Frontal · R wrist radiograph · 15.1-year-old male · 794 x 1250 px:
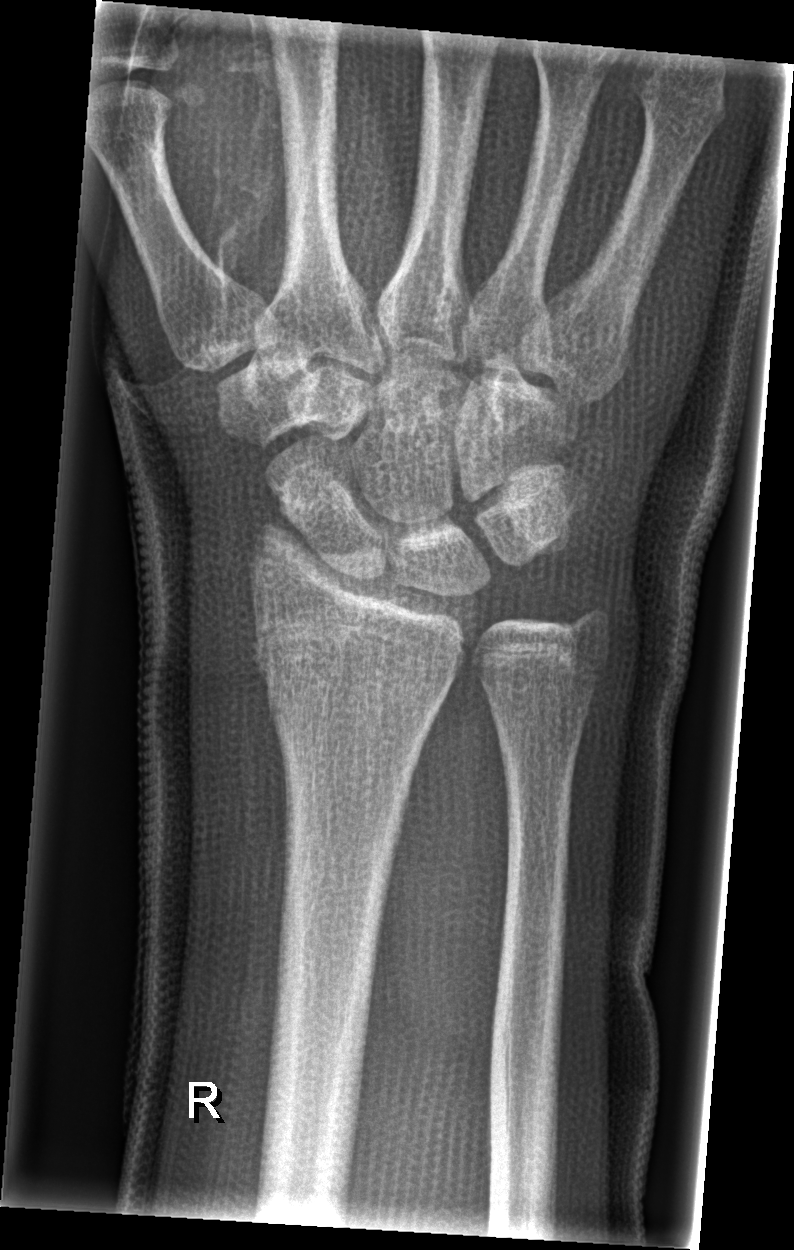
- Fracture present, but no bounding box because it is not clearly seen in this view.
- AO code 23r-M/2.1.